Left wrist X-ray | posteroanterior | age 4.8 y, male | cast present
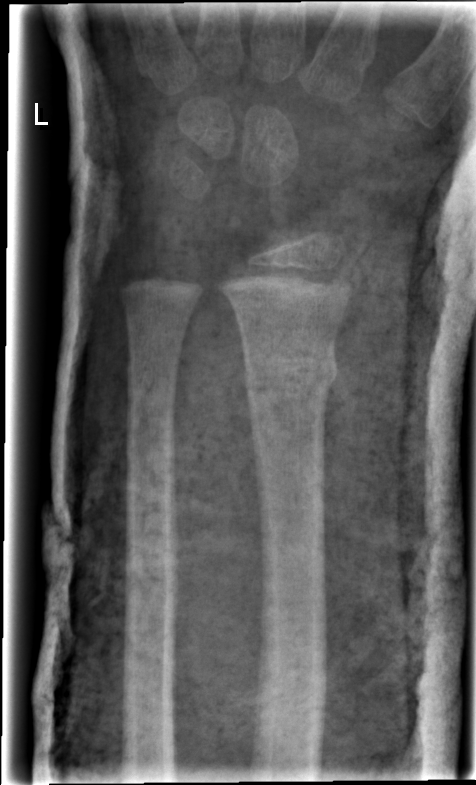
FINDINGS — AO/OTA classification: 23r-M/3.1. Bone fracture: 240 338 340 399.